L wrist plain film, lateral projection — 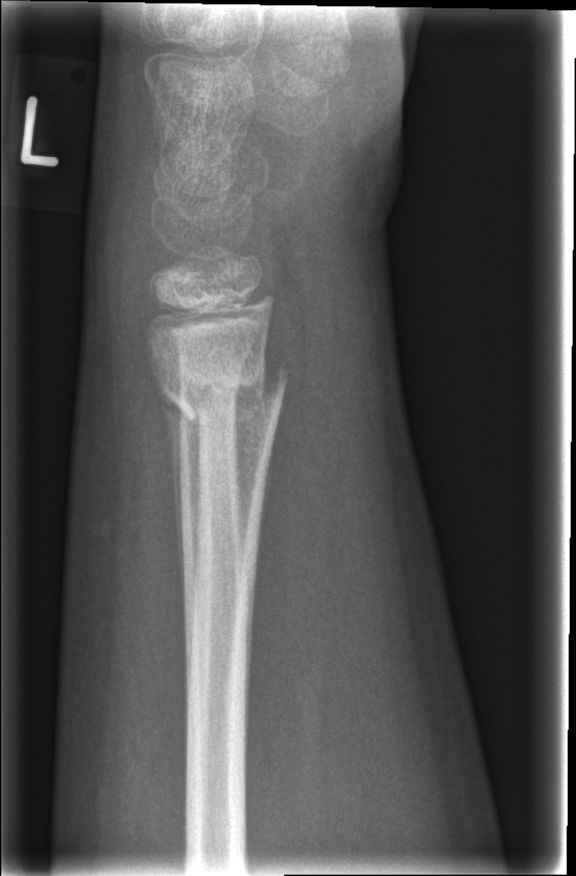

periosteal reaction = [x1=153, y1=374, x2=205, y2=697]
Fx = [x1=152, y1=355, x2=291, y2=427]
AO/OTA = 23r-M/3.1; 23u-E/7